PA/AP projection | Lt wrist plain film | age 12.3 y, boy: 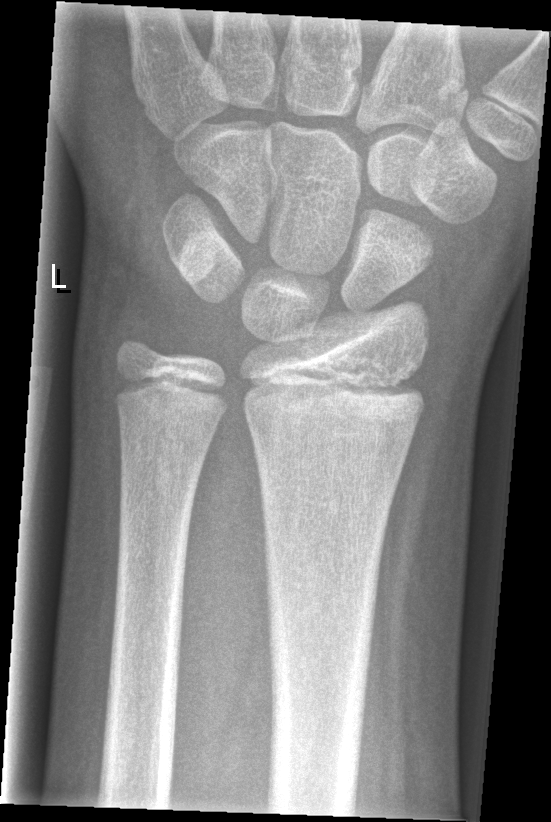 Fx: none.